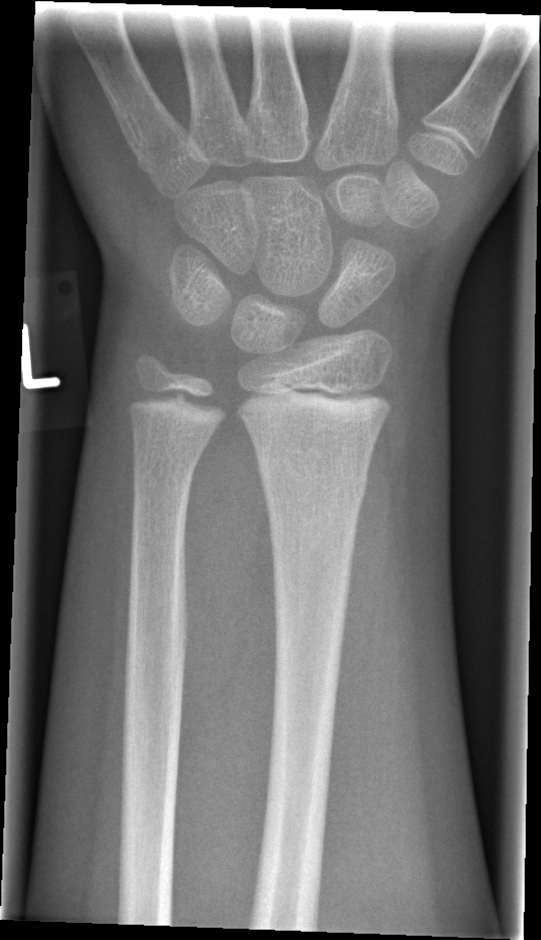

Frontal view · Lt wrist X-ray · index exam · detector: Siemens · image 77.9 mm wide · 541 by 940 pixels.
* Boxes as x1,y1,x2,y2 (top-left / bottom-right, pixel units).
* AO code 23r-M/2.1.
* Bone fracture: (left=259, top=455, right=369, bottom=521).